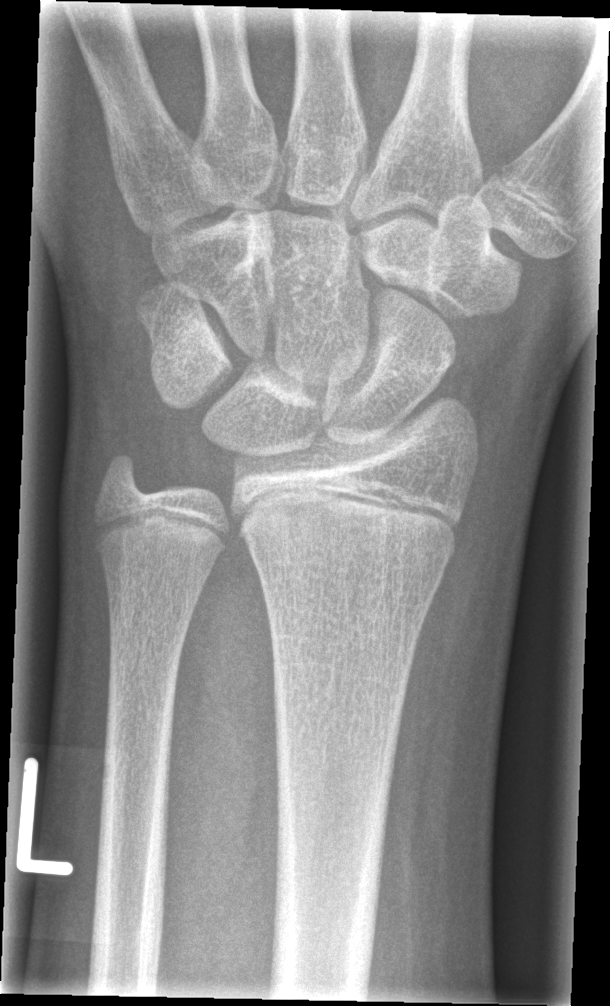 AP; Lt wrist radiograph
* No Fx annotated.